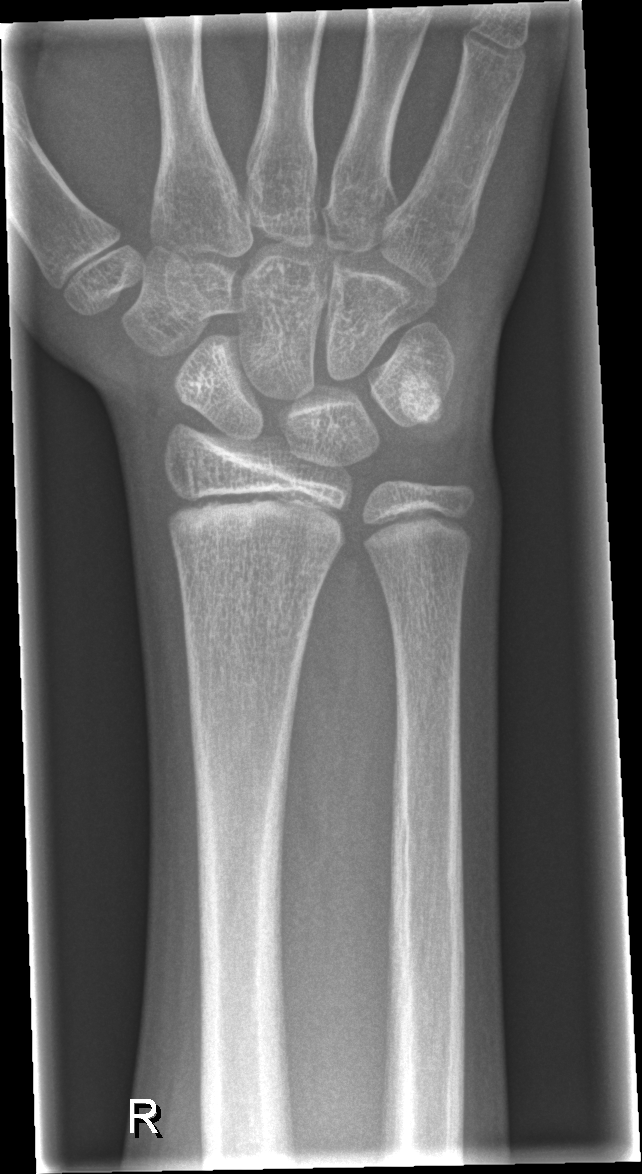 Rt pediatric wrist radiograph; PA/AP:
Q: Any fracture seen?
A: Fx present but not clearly seen in this view
Q: AO code?
A: Fracture classified AO/OTA 23r-M/2.1